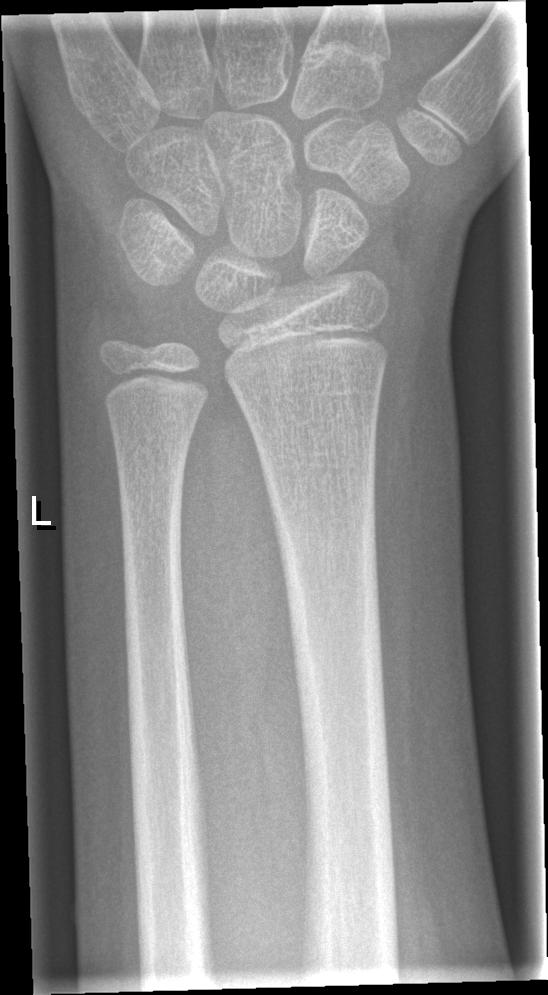
L wrist XR · frontal projection · boy, 10.1 yo:
fracture: none labeled